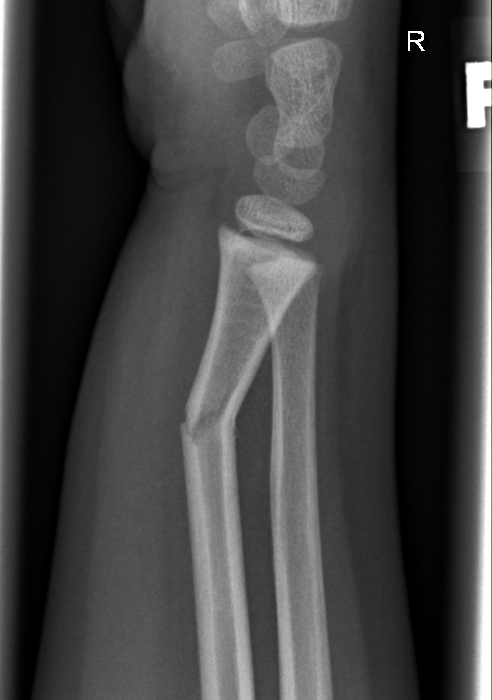
Lat, Rt wrist X-ray, girl, 4.9 yo, initial study —
Fx = [177, 390, 240, 457]